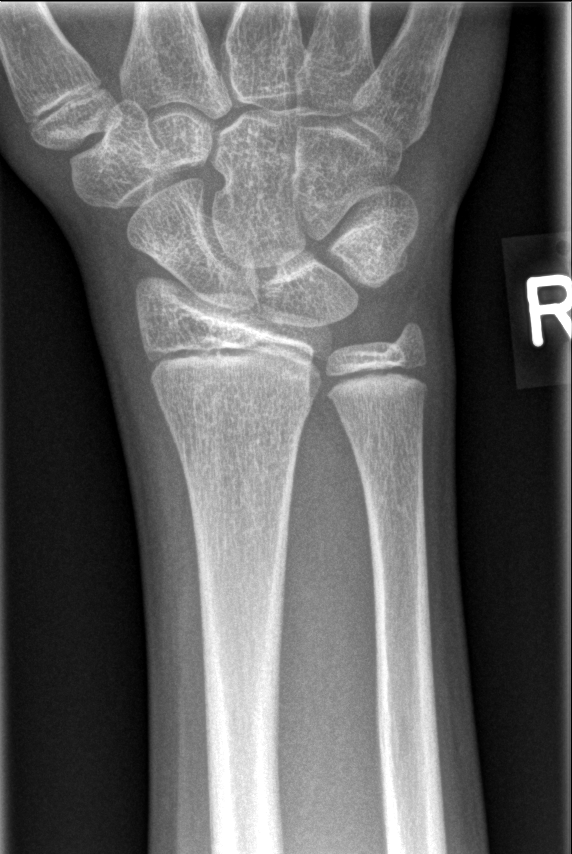
Frontal view, right wrist radiograph, index exam, 572 by 854 pixels.
AO/OTA: 23r-M/2.1
bone fracture: present but not clearly seen in this view